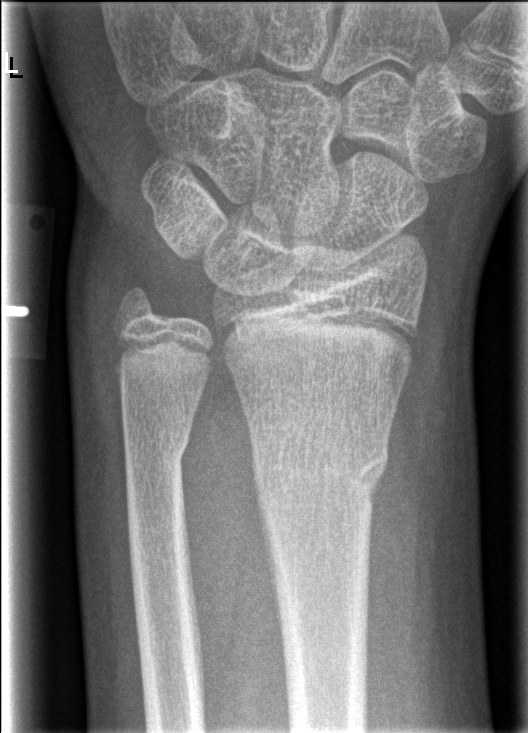
Left wrist X-ray; PA view:
Findings: (pixel coordinates, top-left origin, xyxy) AO/OTA classification: 23-M/2.1. Two Fx at (left=249, top=430, right=391, bottom=511), (left=120, top=429, right=192, bottom=477).